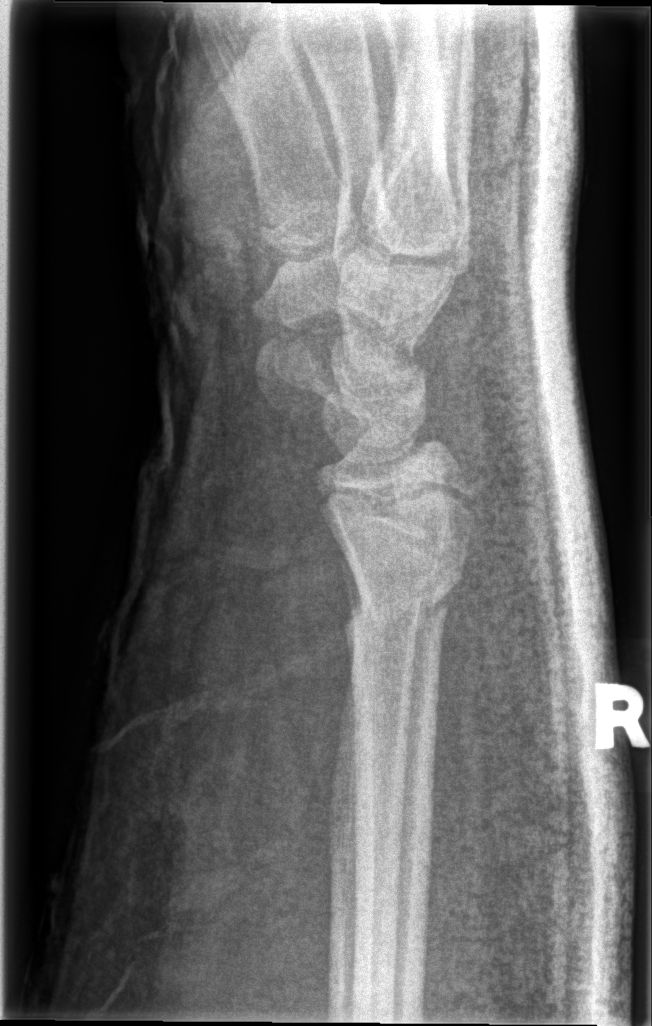
Right wrist XR, lat projection, 13.1y F —
FINDINGS: One fracture at 340 556 469 640.